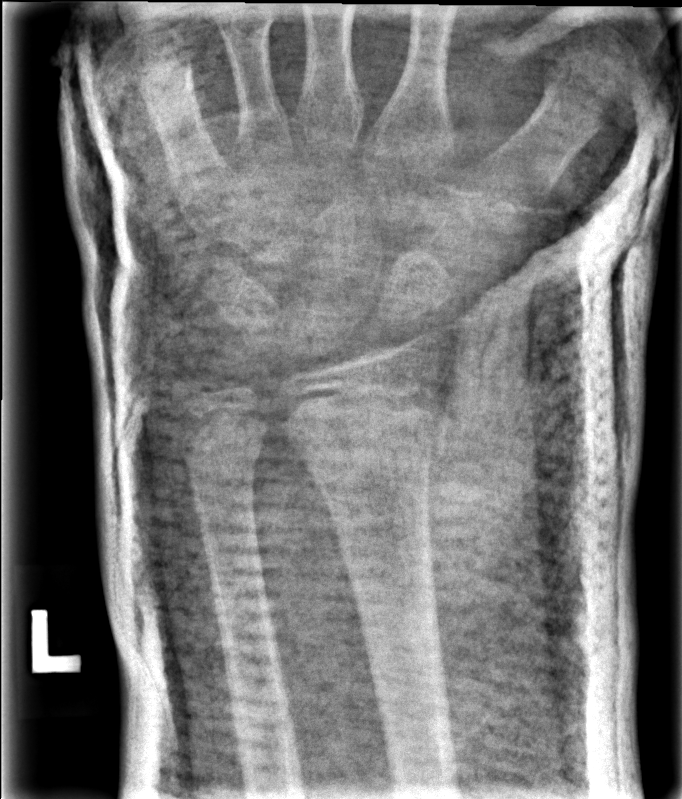 Frontal view · L wrist radiograph · pediatric patient (female, age 8.4) —
FINDINGS — Bone fracture: 279,368,447,456 | 176,425,271,488. AO/OTA classification: 23r-E/2.1; 23u-M/2.1.